Rt pediatric wrist radiograph · lat view · presentation radiograph.
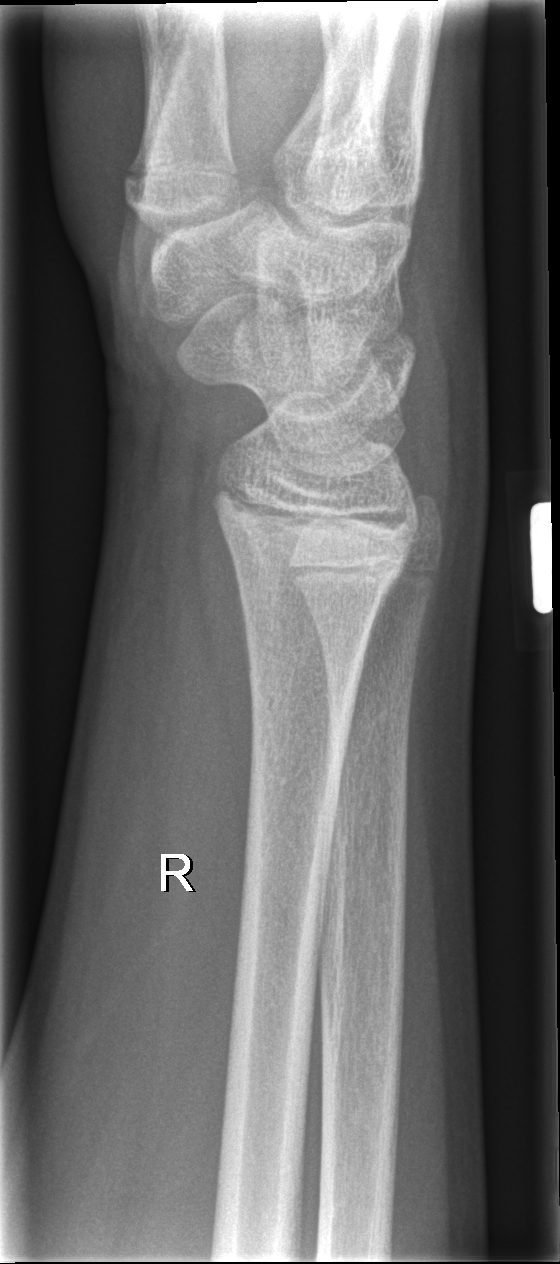 AO code 23u-E/7. Fracture present but not clearly seen in this view.